Lat · Lt wrist XR:

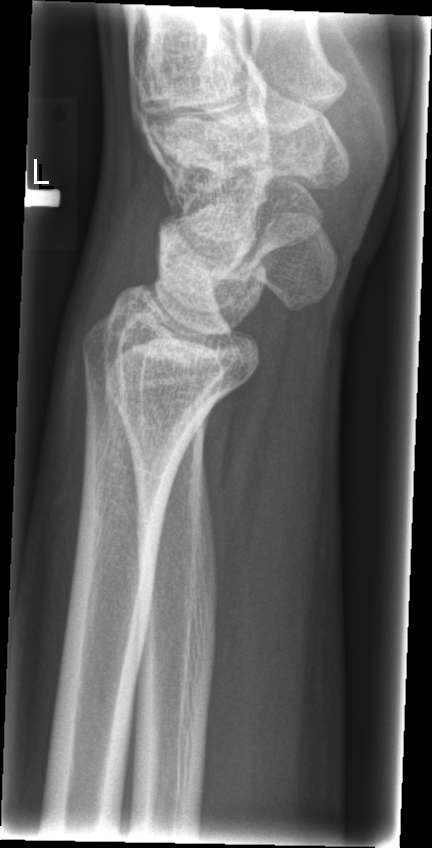 • Fx: none.